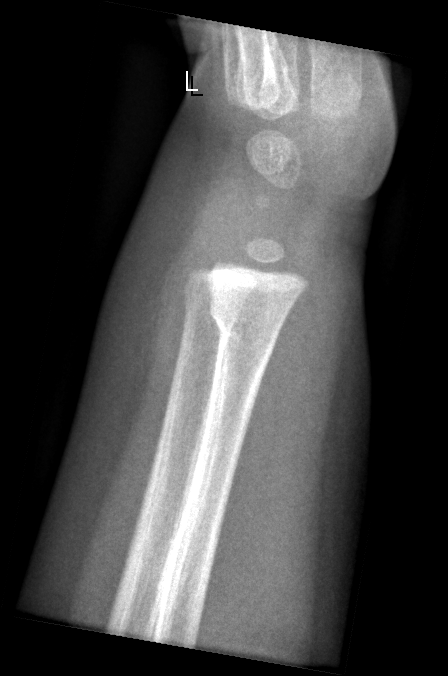
Left wrist X-ray, lateral projection, 448 x 676 px
Pixel coordinates, top-left origin, xyxy. Fx — 205,295,281,371
  177,265,245,328. AO code 23-M/3.1.